Lateral view | Rt wrist XR | subsequent exam.
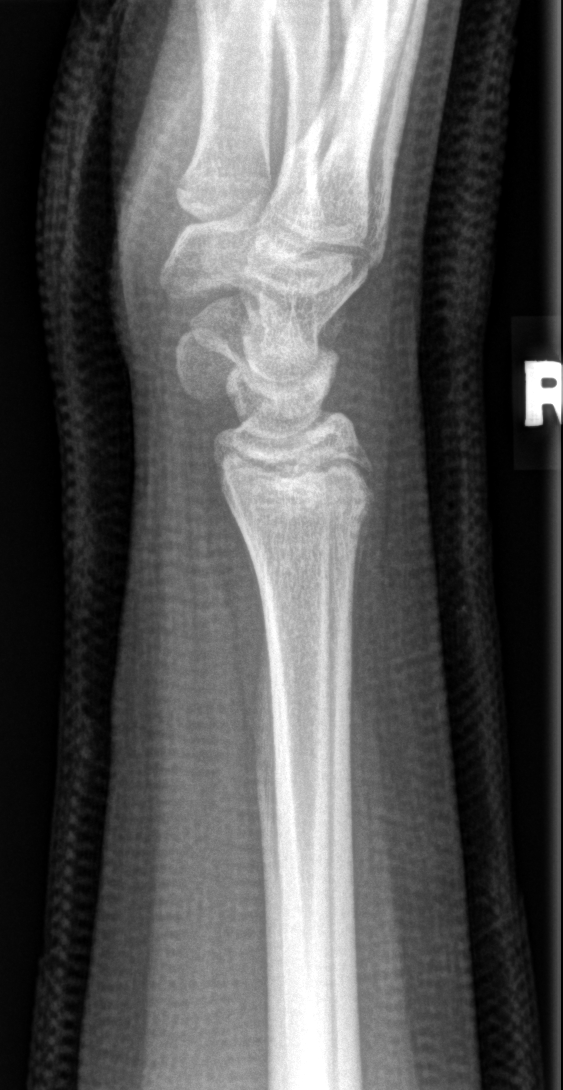

{
  "fracture": "<225,459>-<377,545>"
}